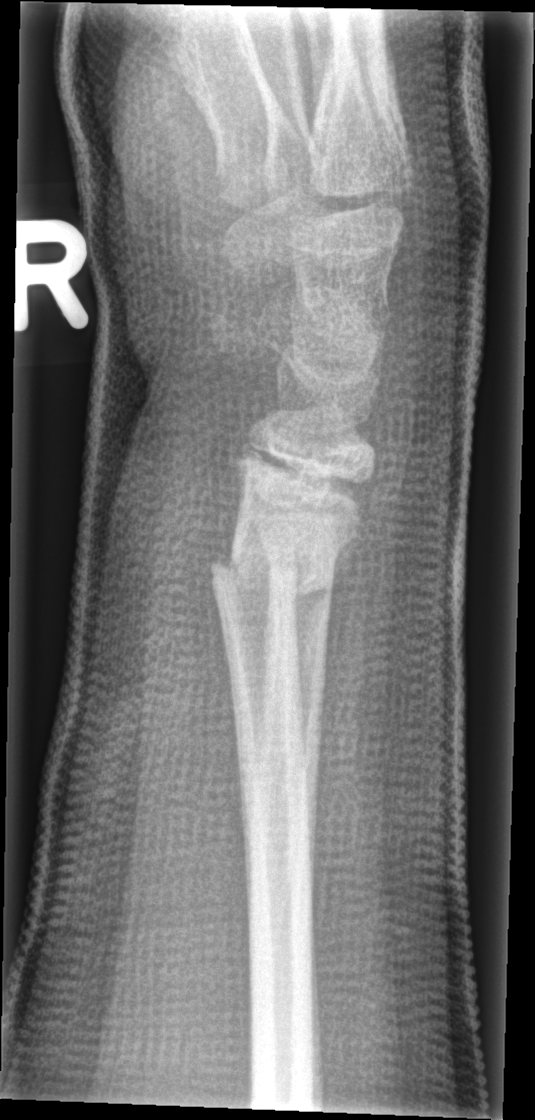 Right wrist plain film · lat view · 10.5y M · imaged through cast · 535 by 1120 pixels —
AO/OTA: 23r-M/3.1
Fracture: (left=207, top=530, right=342, bottom=620)